Frontal view; Lt plain radiograph of the wrist; age 7 y, boy; in cast

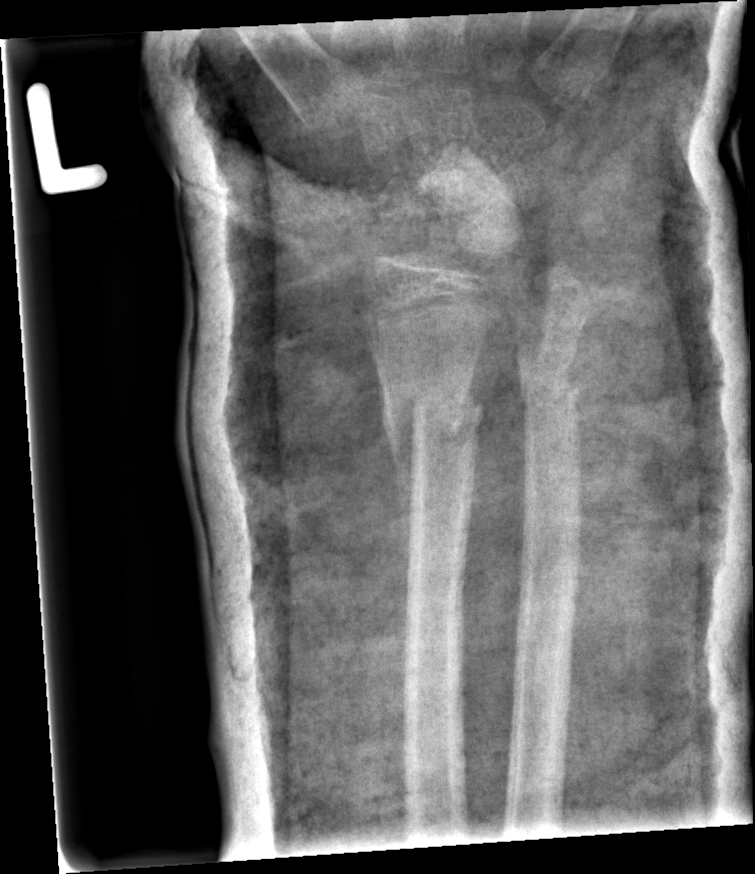 FINDINGS — One periosteal thickening at bbox(382, 396, 418, 612). Two bone fractures at bbox(380, 379, 486, 468), bbox(513, 365, 581, 418). AO/OTA classification: 23-M/3.1.